Lt wrist radiograph; lat view; 9.7-year-old male; follow-up study; image size 392x1094:

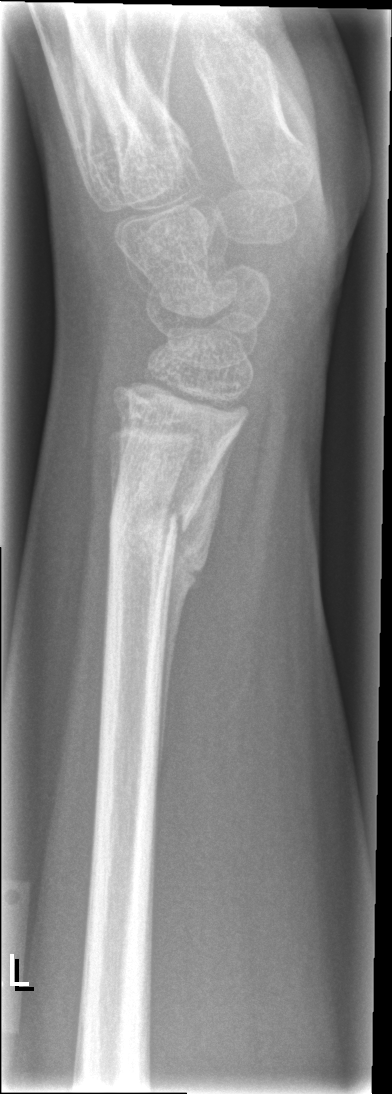
Periosteal thickening: (158, 430, 240, 781)
Bone fracture: (104, 482, 212, 573)